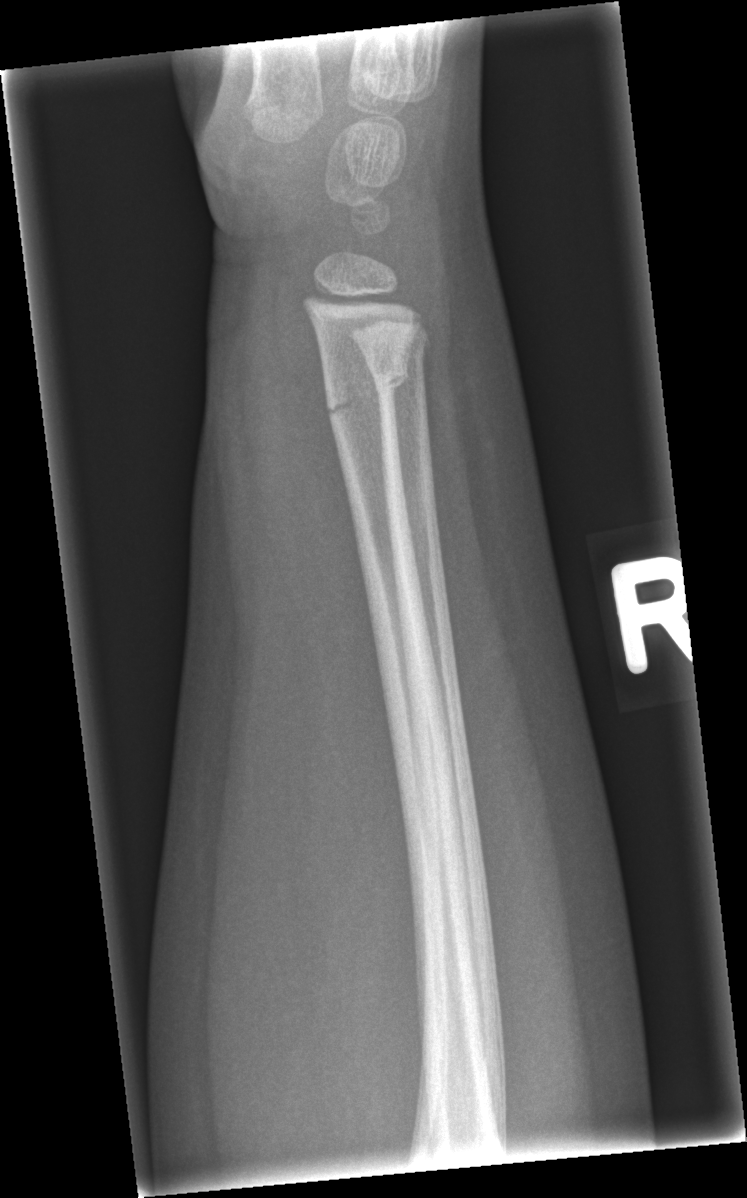 Rt pediatric wrist radiograph, age 6.4 y, male, initial study
Fracture classified AO/OTA 23-M/3.1.
Bone fracture — 323,352,410,419.